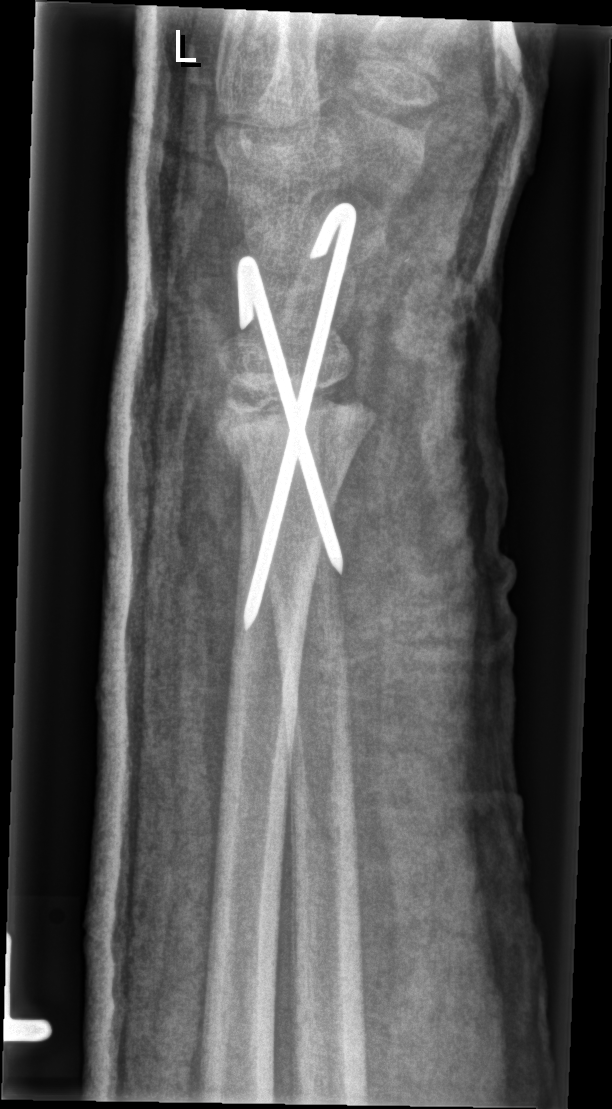

Lateral projection · left wrist X-ray · cast in situ
Q: Is there a fracture?
A: Fracture identified at [x1=209, y1=366, x2=382, y2=464]
Q: AO code?
A: AO/OTA classification: 23r-E/2.1; 23u-E/7
Q: Any metal present?
A: Metallic implant — [x1=229, y1=197, x2=360, y2=636]